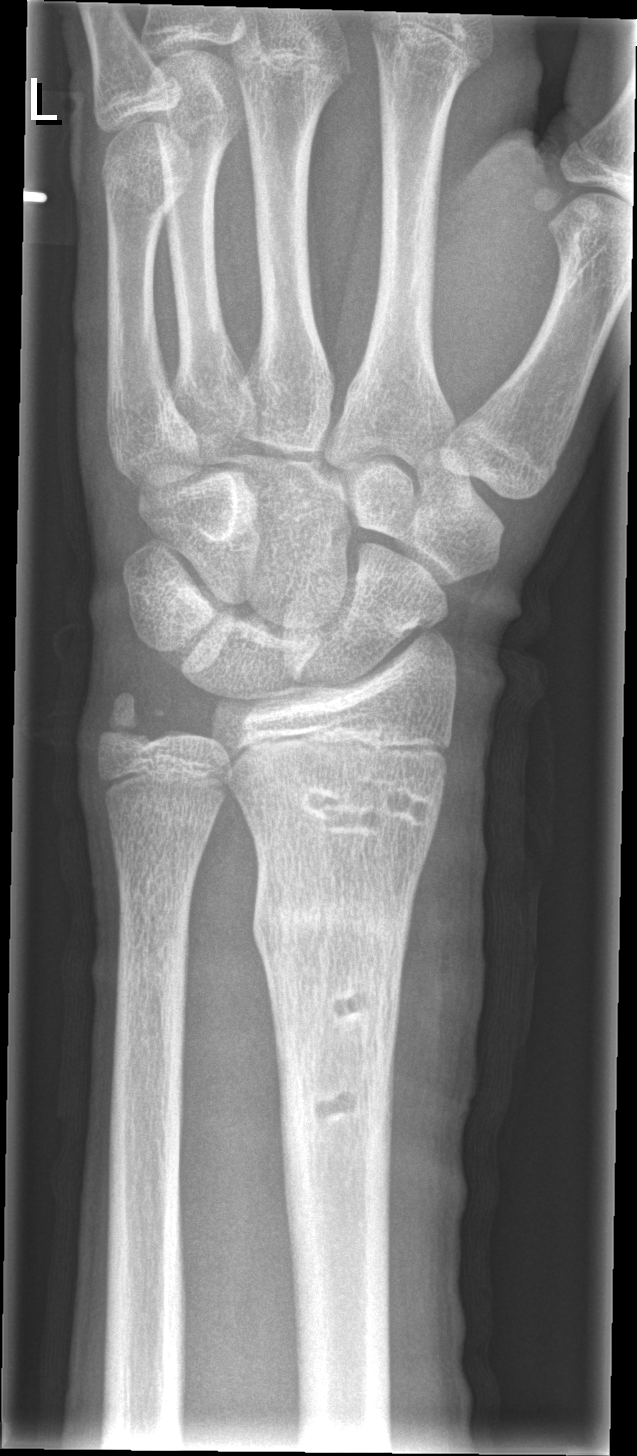 Lt wrist X-ray; frontal; 14.5-year-old male; image size 637x1456.
FINDINGS — (coordinates are [x1, y1, x2, y2] in image pixels) Bone fracture: <250,876>-<419,963>, <94,683>-<166,761>. Bone anomalies — <295,765>-<441,840> <306,972>-<403,1041> <294,1070>-<378,1135>.